Lt wrist plain film, AP projection, follow-up, cast in situ —

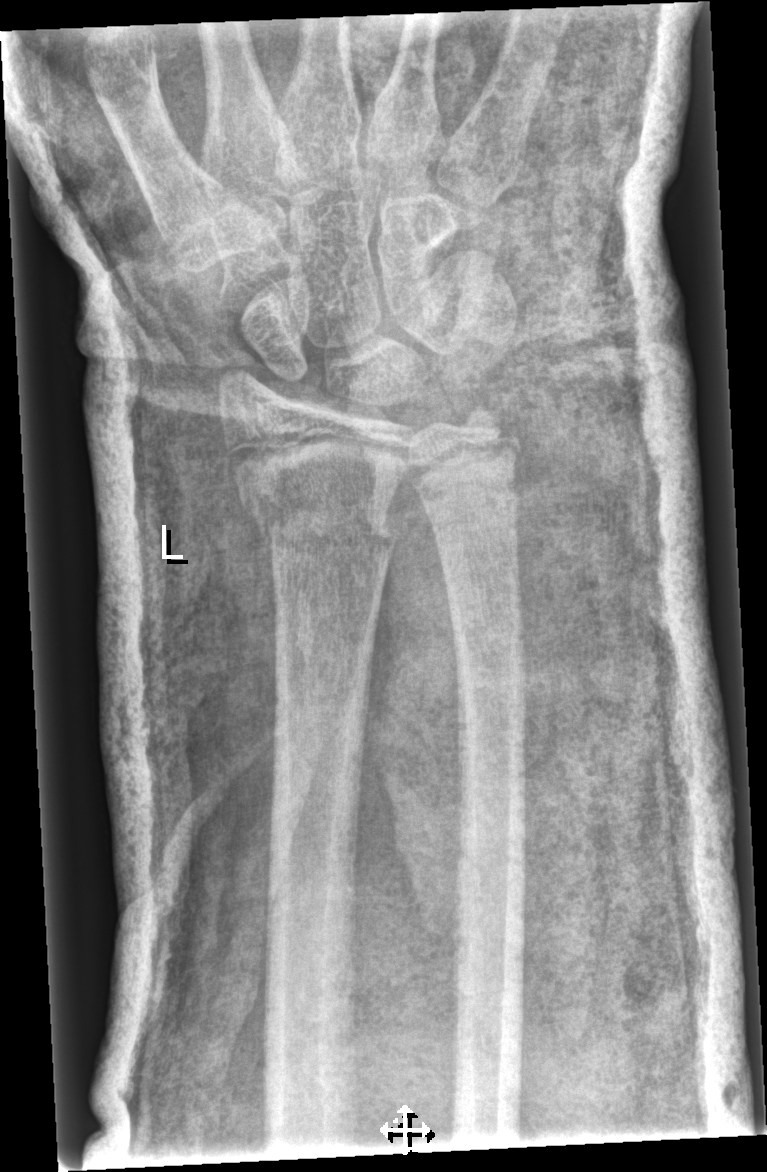 Q: What is the AO/OTA classification?
A: AO/OTA classification: 23-M/3.1
Q: Any fracture seen?
A: Bone fracture identified at (237, 493, 401, 574); (415, 460, 526, 539)